Right wrist plain film · lateral. 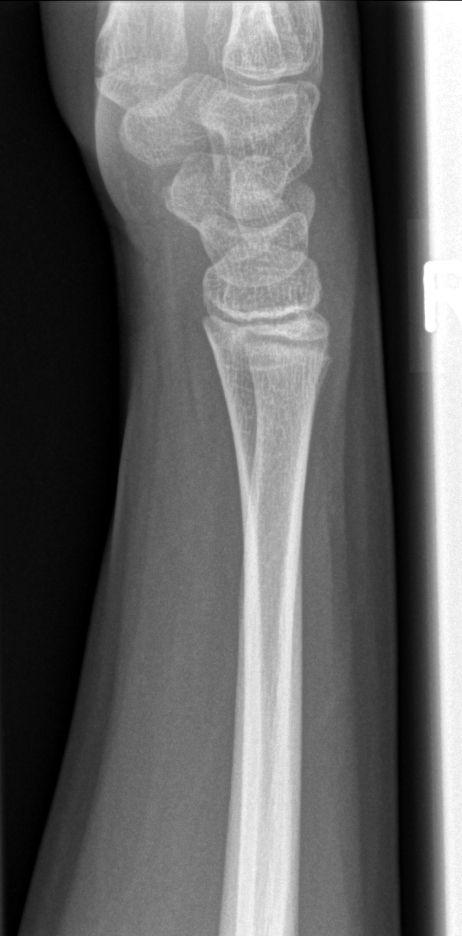 bone fracture: none labeled